Lat | left wrist pediatric wrist radiograph:
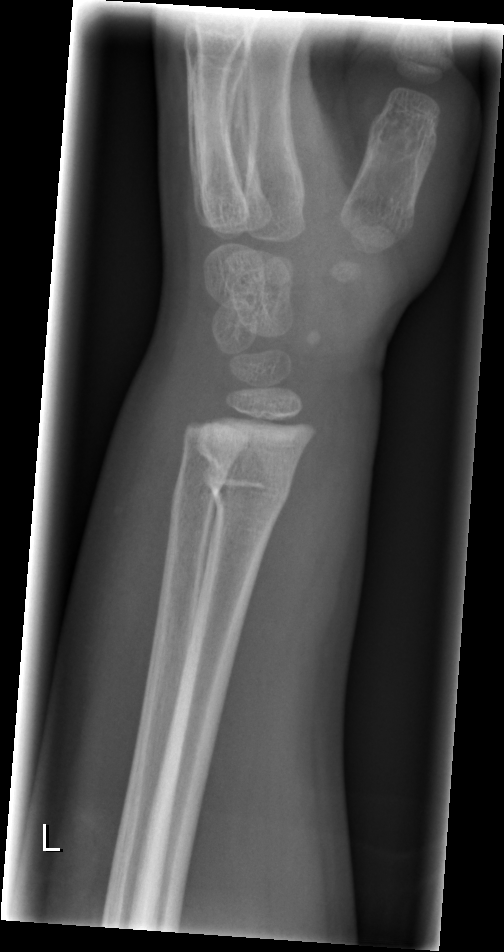

{
  "_coords": "pixel coordinates, top-left origin, xyxy",
  "fracture": "2 @ 193,447,300,521; 166,465,221,533",
  "ao": "23-M/2.1"
}